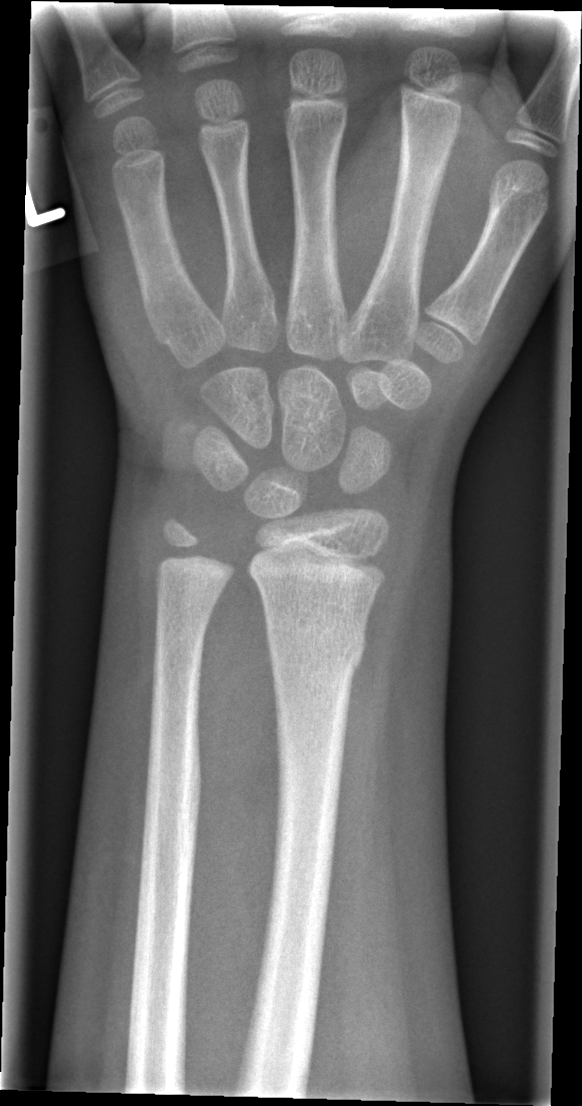

PA projection | Lt plain radiograph of the wrist
Fracture identified at <263,615>-<370,675>.